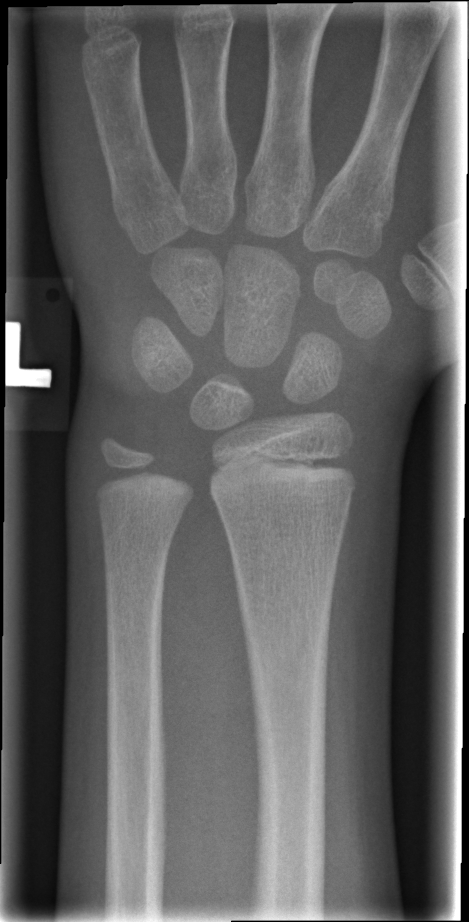
AP view, left wrist plain film, 8.4y F, index exam.
No fracture bounding box.